Frontal, right wrist plain film, 422 x 518 px. 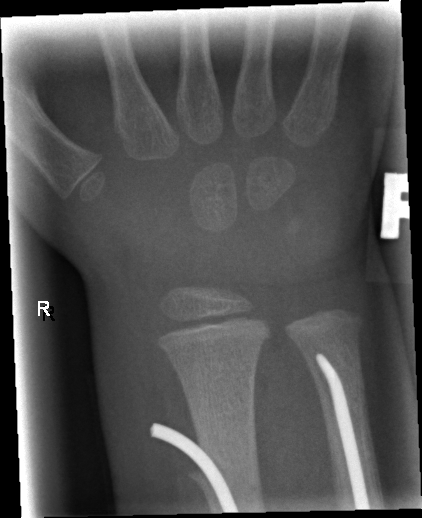

No fracture labeled.
Metallic implants — 315 354 371 508 | 152 424 237 513.